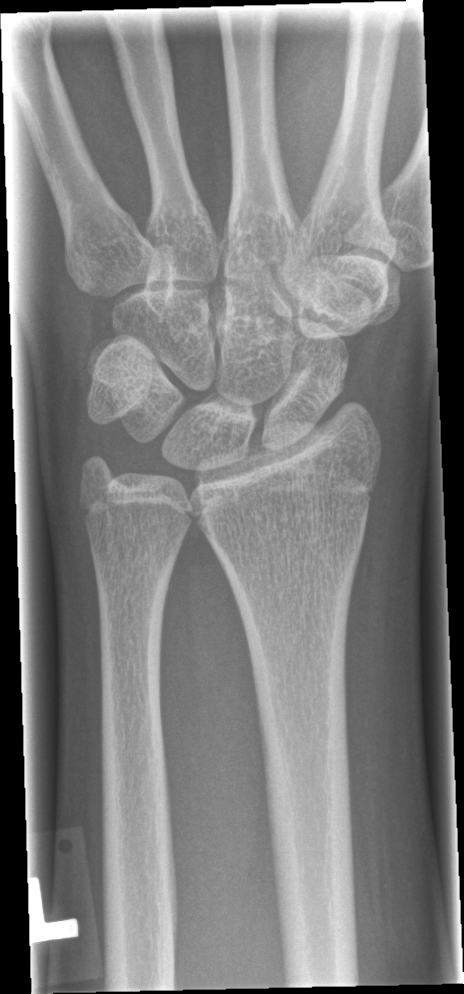

PA/AP view · left wrist X-ray · index exam
FINDINGS: No fracture bounding box.